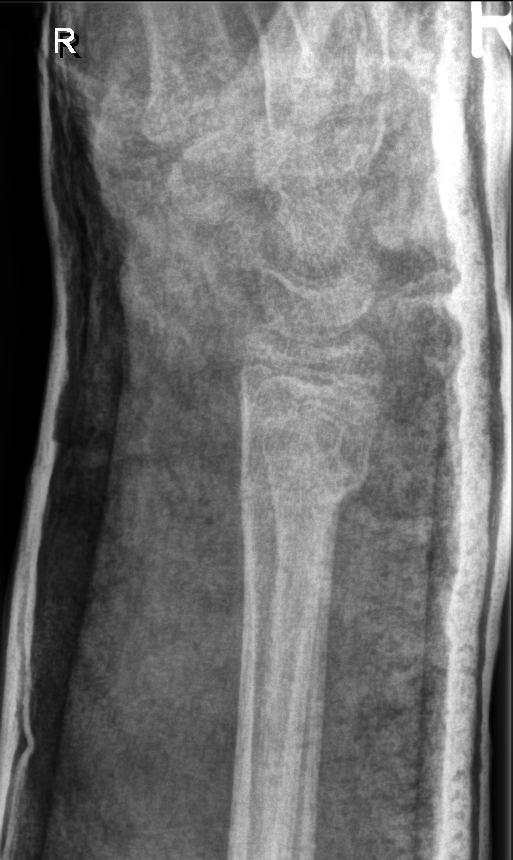 Right plain radiograph of the wrist; lateral; follow-up study; acquired on Siemens; 513x860 —
Bone fracture identified at (235, 455, 373, 522).
Fracture classified AO/OTA 23r-M/3.1; 23u-E/7.